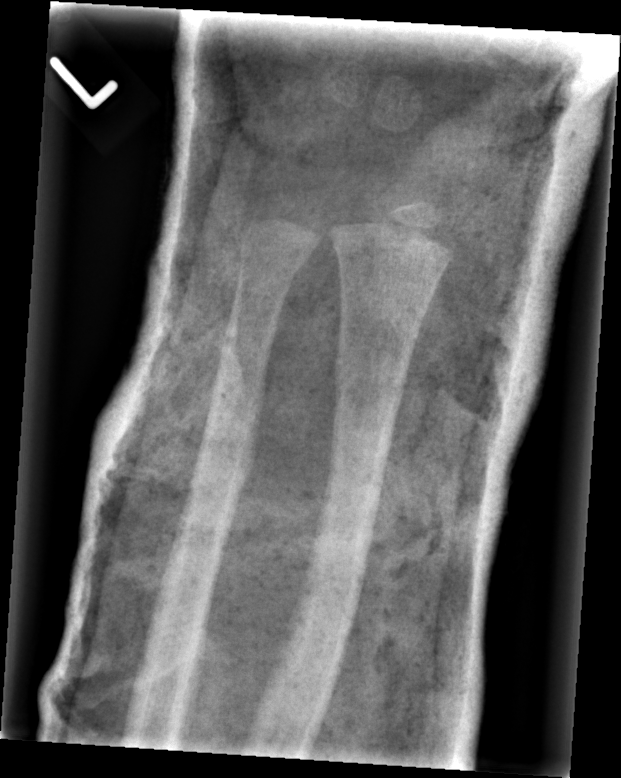 PA, left wrist XR, male, 3.4 yo, cast in situ.
Fracture: 327,352,413,404
AO classification: 23r-M/3.1; 23u-M/2.1